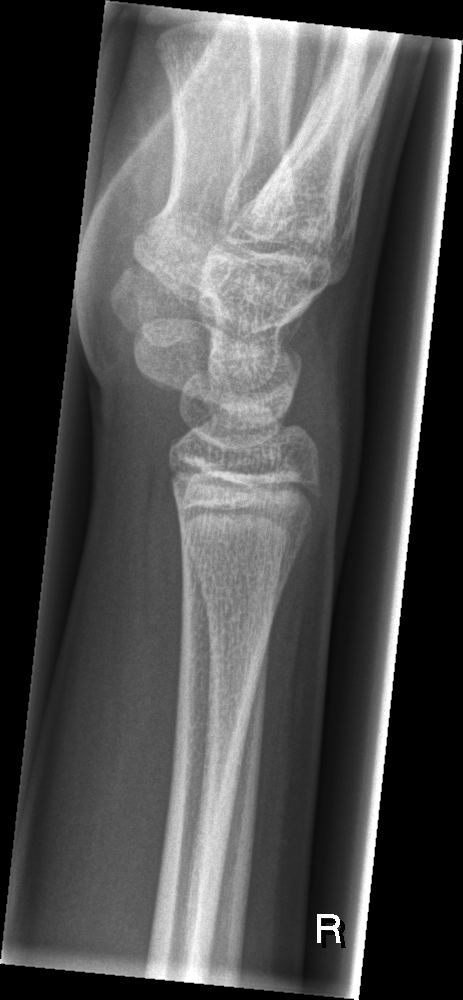 R wrist XR | lateral view | index exam | Siemens | image 66.7 mm wide:
No fracture bounding box.